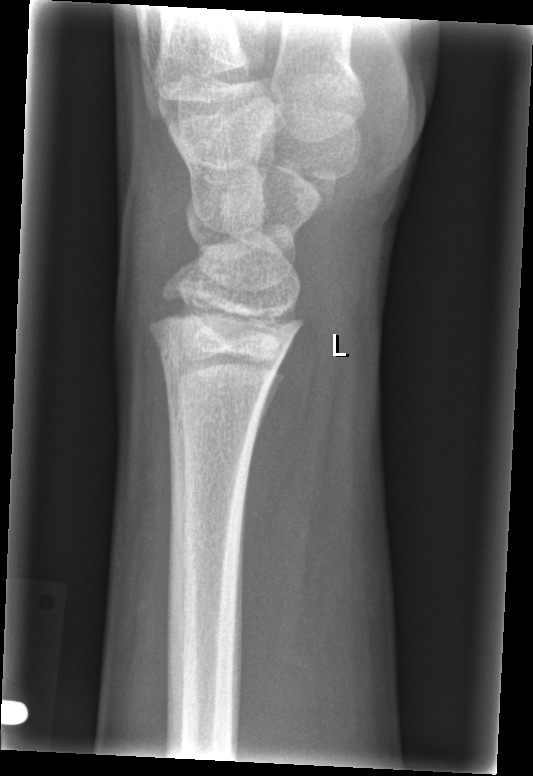 Left plain radiograph of the wrist | lat | 12.3y M | detector: Siemens
FINDINGS — No fracture labeled. One soft-tissue finding at <120,121>-<192,314>.